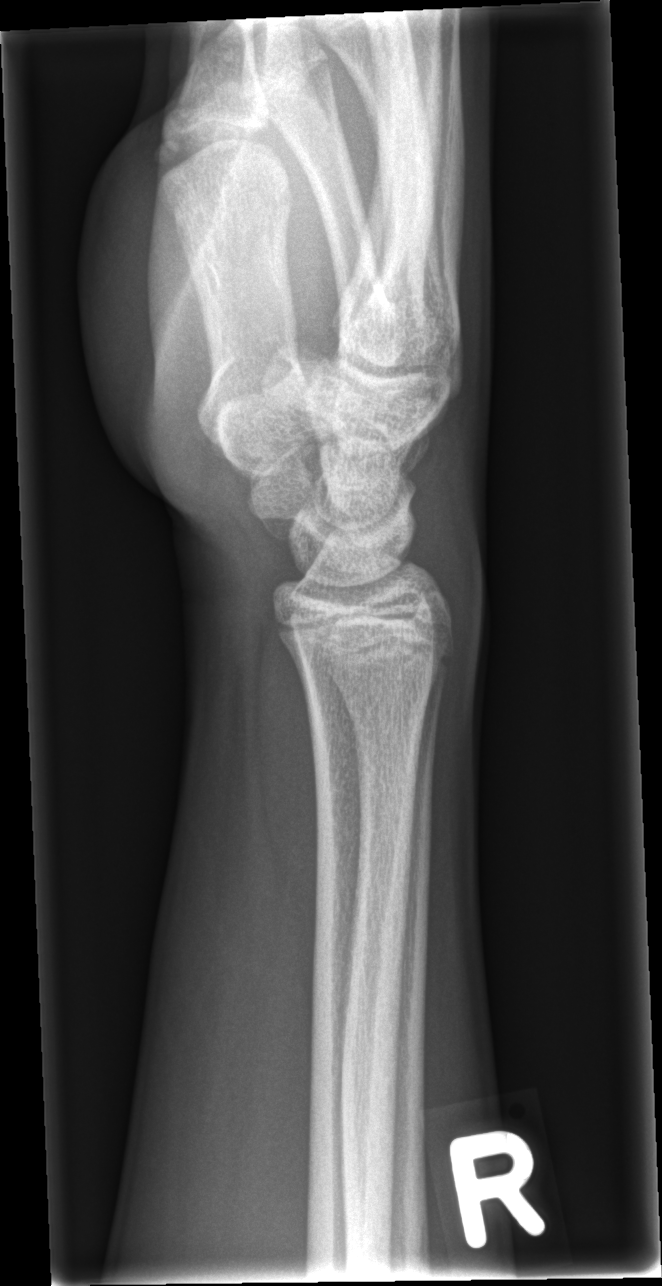 Right wrist XR; lat view; presentation radiograph; image size 662x1286.
No fracture bounding box.
Pronator sign identified at <248,625>-<321,944>.